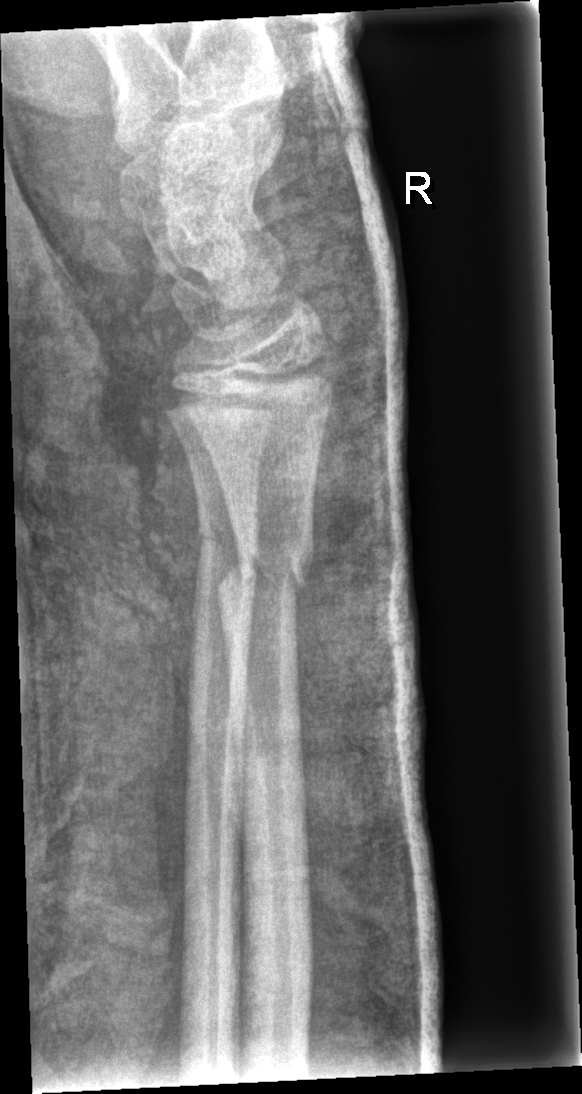 Rt wrist radiograph; lat
(boxes as x1,y1,x2,y2 (top-left / bottom-right, pixel units))
Fx = bbox(214, 544, 315, 607); bbox(195, 511, 260, 568)